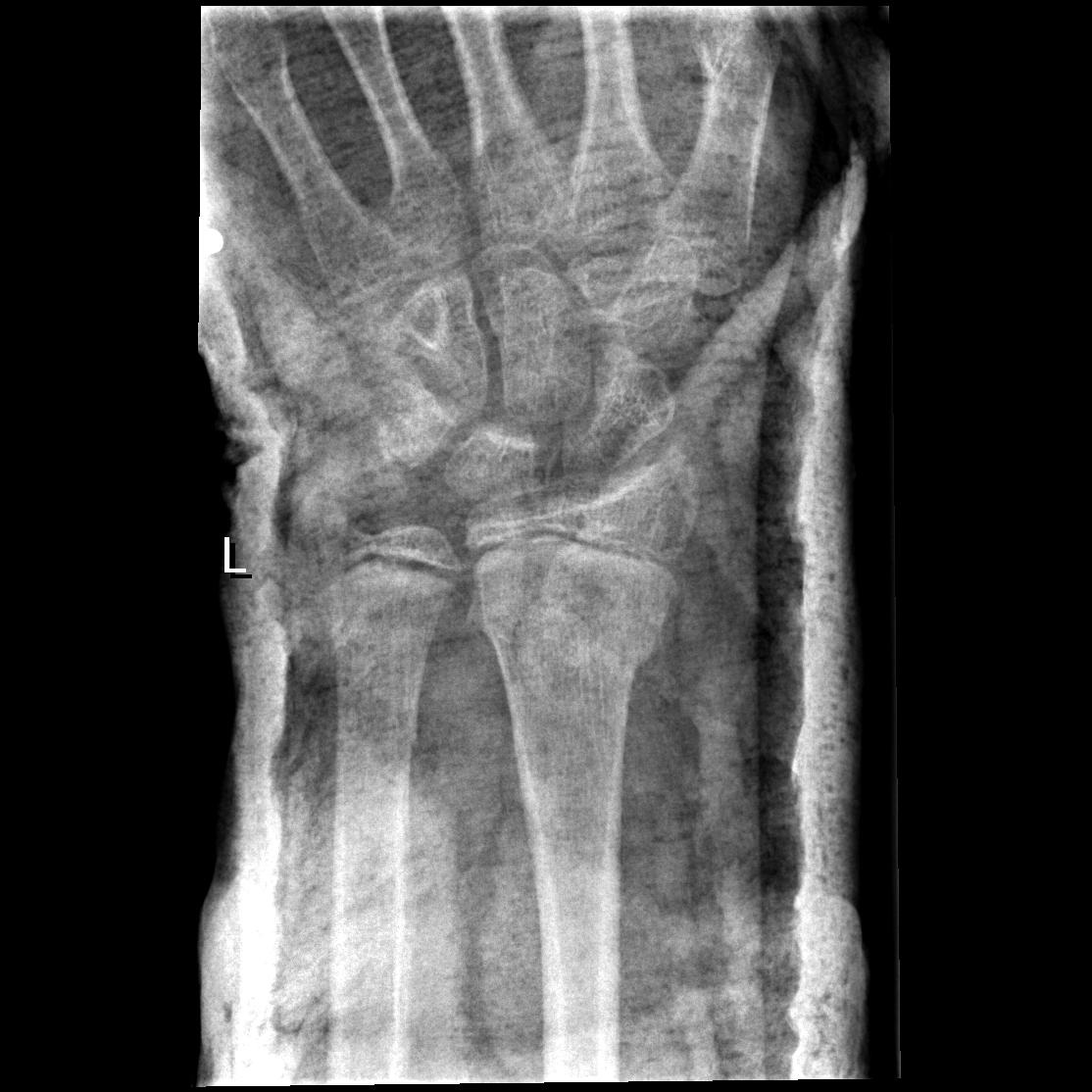

PA/AP · L wrist plain film · in cast · Agfa · 1092x1092:
Findings: (pixel coordinates, top-left origin, xyxy) Fracture: bbox(467, 584, 670, 684); bbox(332, 697, 422, 769).